L wrist X-ray, lateral, pediatric patient (boy, age 7.2)

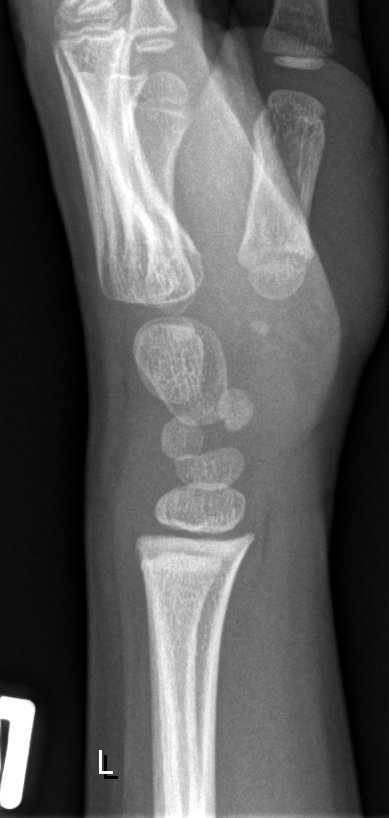 Fracture: none labeled.